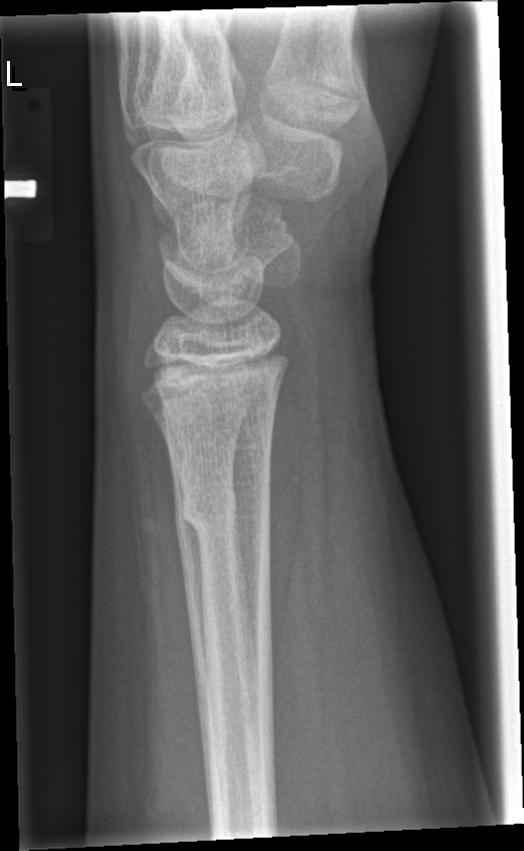
Lateral; L pediatric wrist radiograph; index exam; Siemens
Q: Fracture present?
A: One bone fracture at bbox(178, 491, 275, 540)
Q: What is the AO/OTA classification?
A: AO code 23-M/2.1